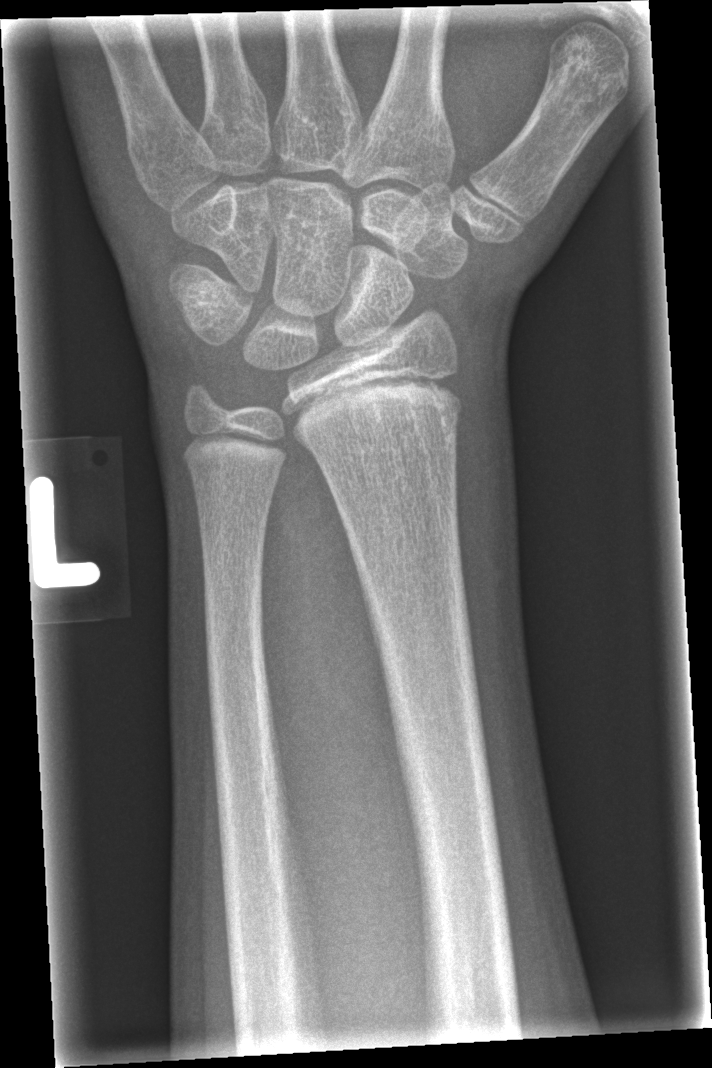
AP projection | left wrist XR | initial study | detector: Siemens | 712 by 1068 pixels
Fracture: none labeled.